Lat view, left wrist plain radiograph of the wrist, 12.4-year-old female, in cast
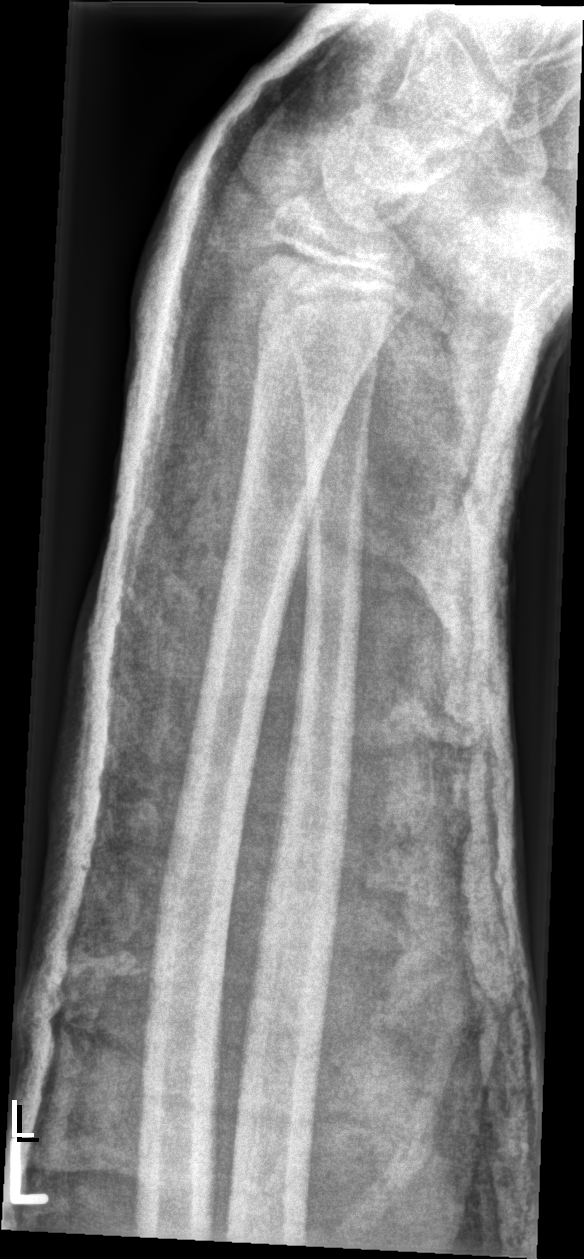 AO code = 23r-E/2.1; 23u-E/7
bone fracture = 1 @ (240, 234, 416, 327)